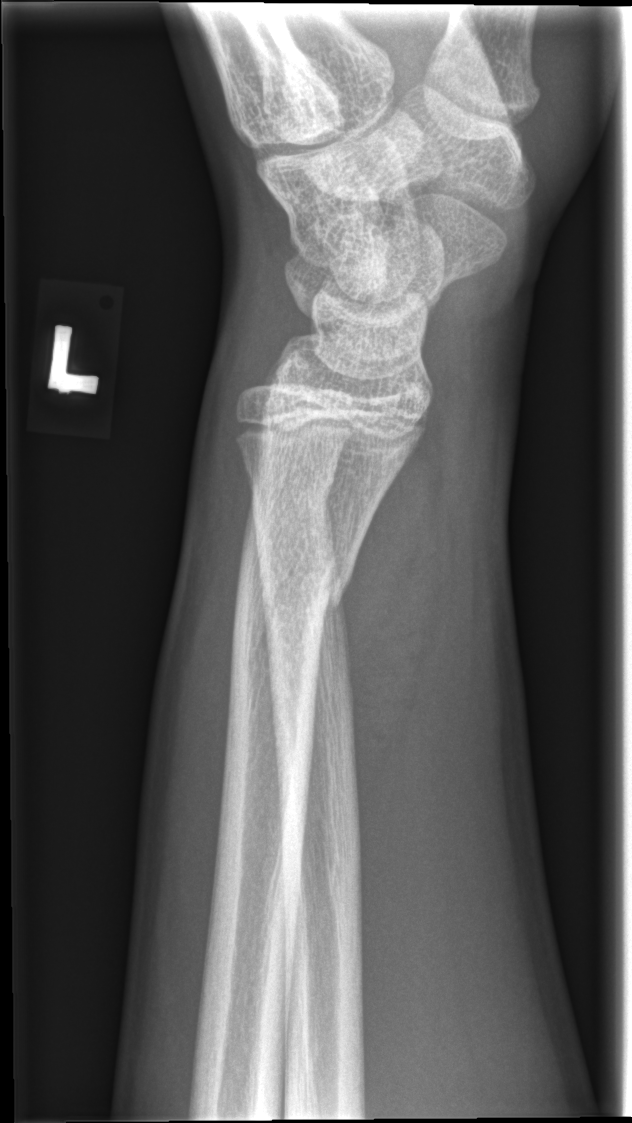

Lat projection; left wrist X-ray; age 15 y, male —
Fractures — 222 534 379 640
  228 451 357 508. One positive pronator fat-pad sign at 338 419 452 817.